Left pediatric wrist radiograph, AP view, 6.6-year-old female: 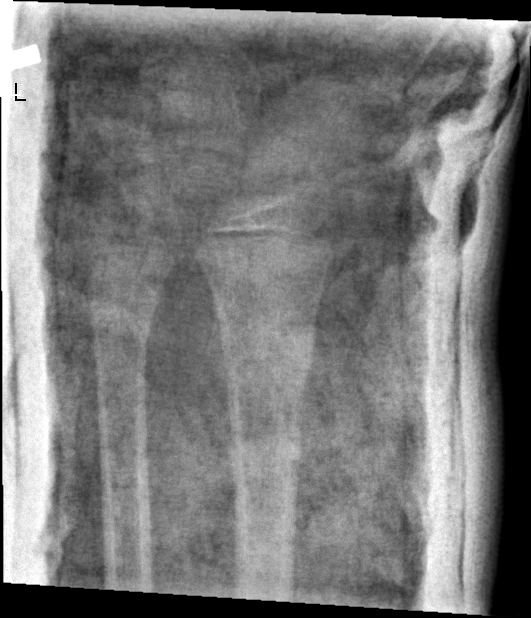
{"_coords": "bounding boxes in image-pixel xyxy", "fracture": "217 318 318 387"}